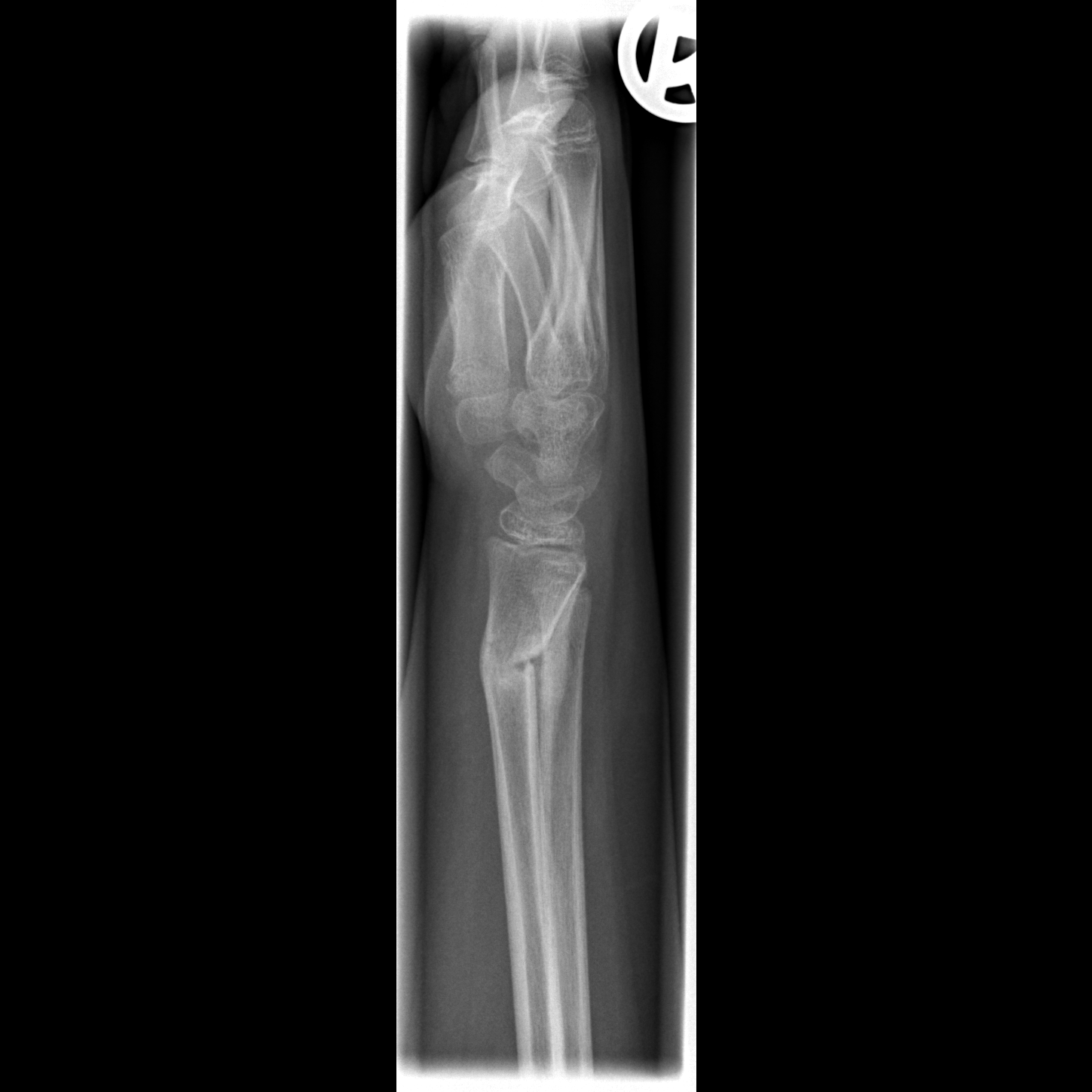
Right wrist radiograph, lat view, 1092 by 1092 pixels:
(coordinates are [x1, y1, x2, y2] in image pixels)
Fx = 1 @ (left=476, top=601, right=556, bottom=730)
osteopenia = present
periosteal thickening = 1 @ (left=527, top=570, right=586, bottom=910)